Right wrist pediatric wrist radiograph | PA/AP view | cast present | image 96.3 mm wide: 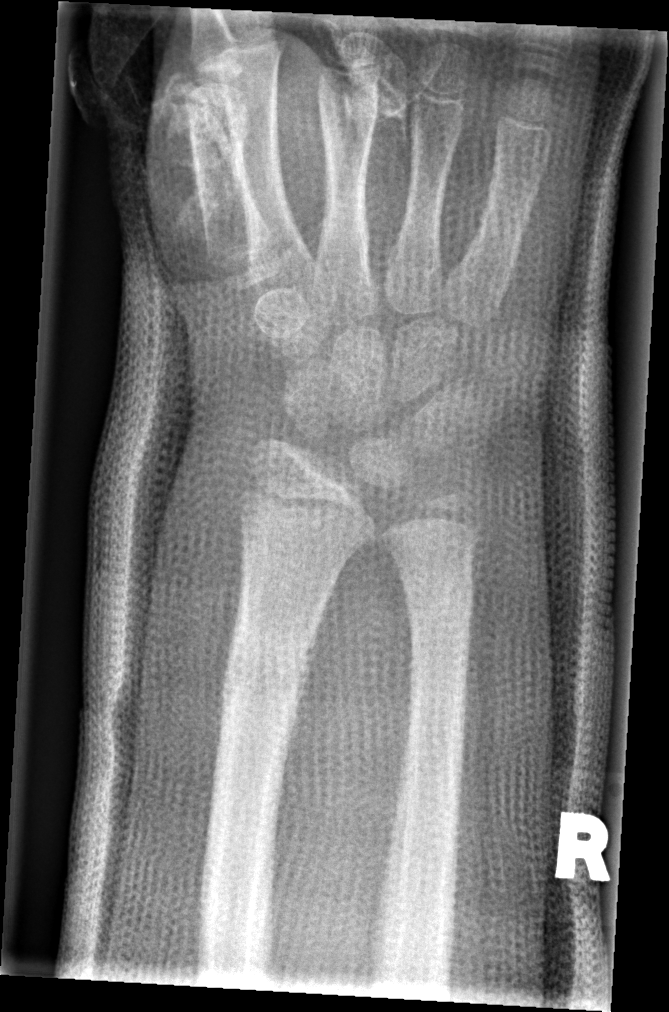
Fractures — [x1=218, y1=630, x2=314, y2=713] [x1=404, y1=577, x2=476, y2=638].